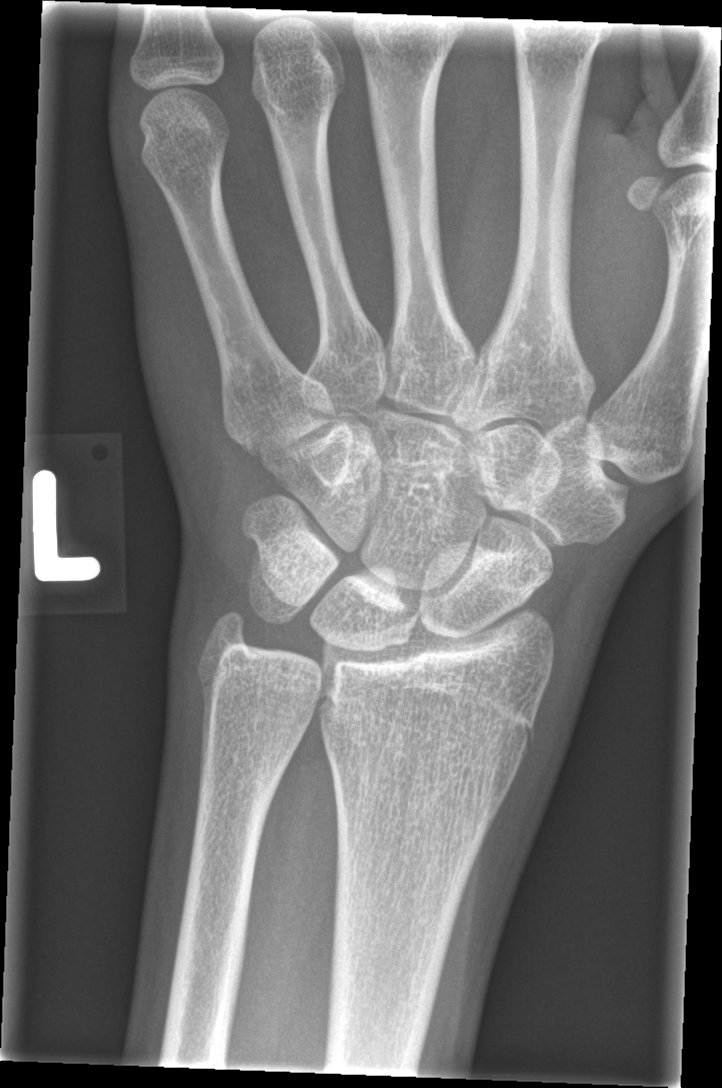

PA; left wrist XR; age 17.2 y, girl; 722x1088
• Fracture: none labeled.